Right wrist plain radiograph of the wrist | lateral | boy, 9.5 yo | image size 459x1252

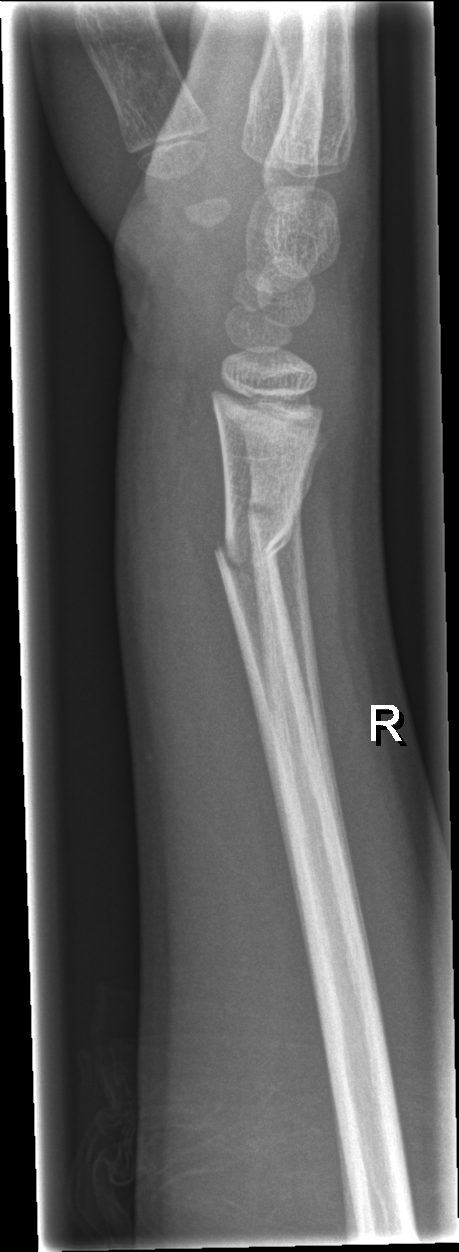 Findings: AO code 23-M/3.1. Two Fx at (210, 520, 296, 583); (243, 492, 305, 535).